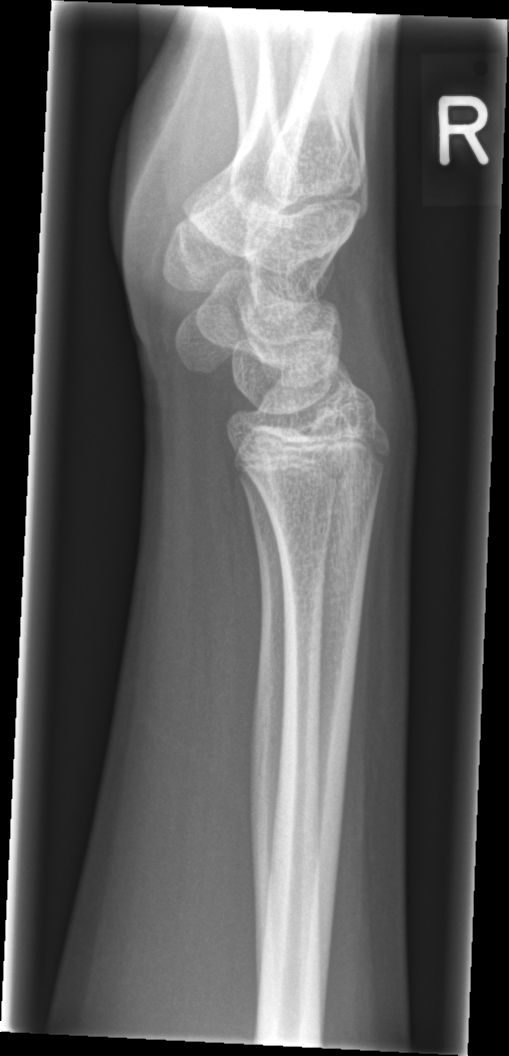
Plain radiograph of the wrist; lateral projection; initial study; 509x1056:
Fx: none labeled